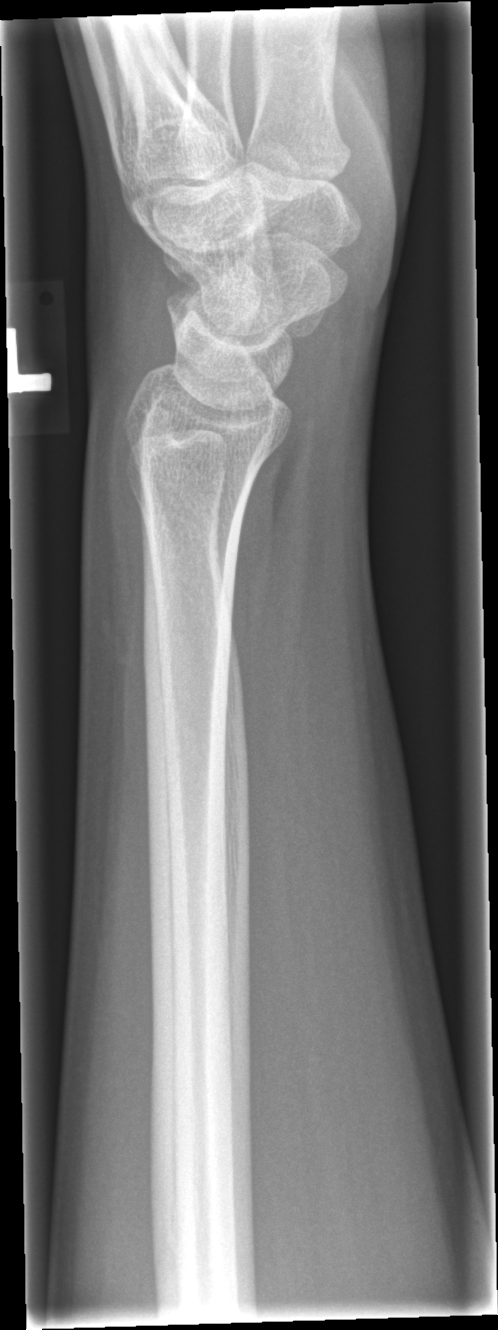 Lat projection | Lt wrist X-ray | age 16.5 y, girl | image 71.7 mm wide
{"fracture": "none labeled"}